Lat view · left wrist XR — 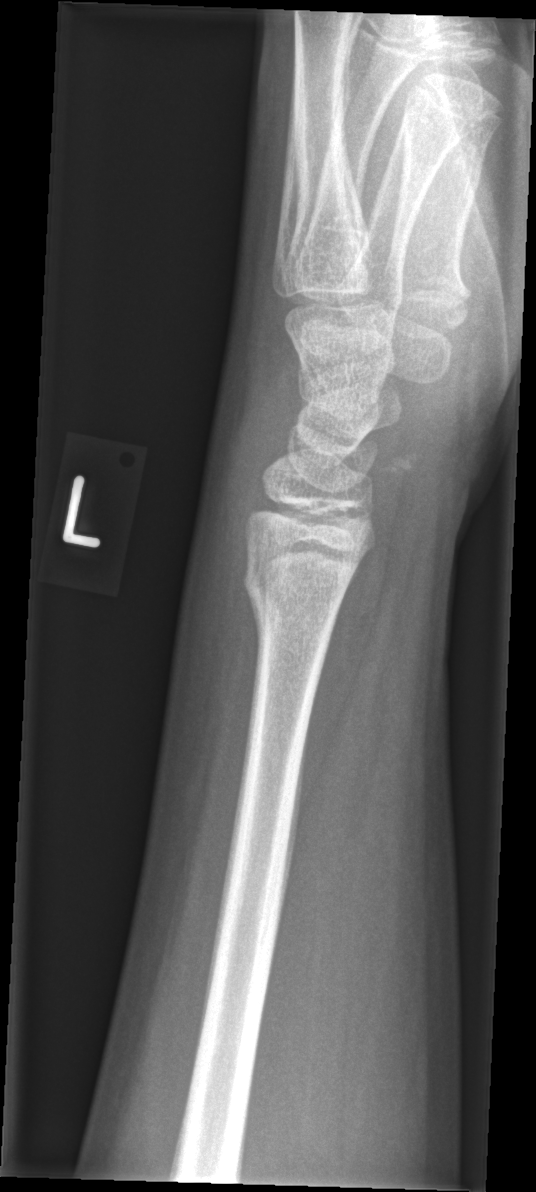

- Coordinates are [x1, y1, x2, y2] in image pixels.
- One bone fracture at bbox(237, 555, 345, 641).
- AO/OTA classification: 23r-M/2.1.